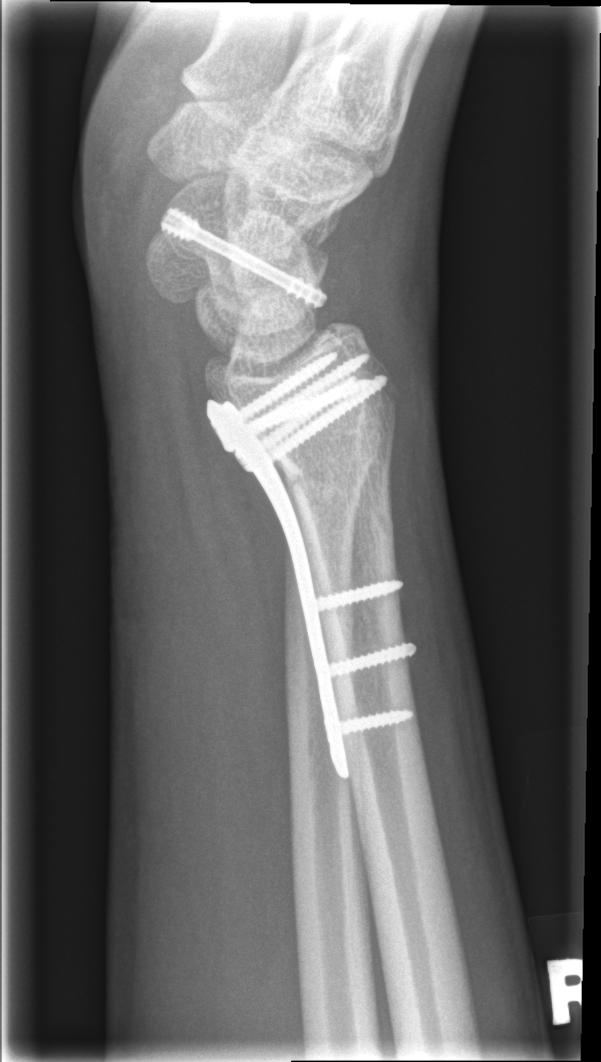
Lateral; right wrist XR; 16.5y M; follow-up; Siemens
Coordinates are [x1, y1, x2, y2] in image pixels.
Osteopenic.
Metallic hardware: bbox(203, 332, 418, 779); bbox(152, 203, 329, 313).
Fracture: bbox(281, 416, 398, 495).
AO code 23r-M/3.1; 23u-E/7; 72B(b).